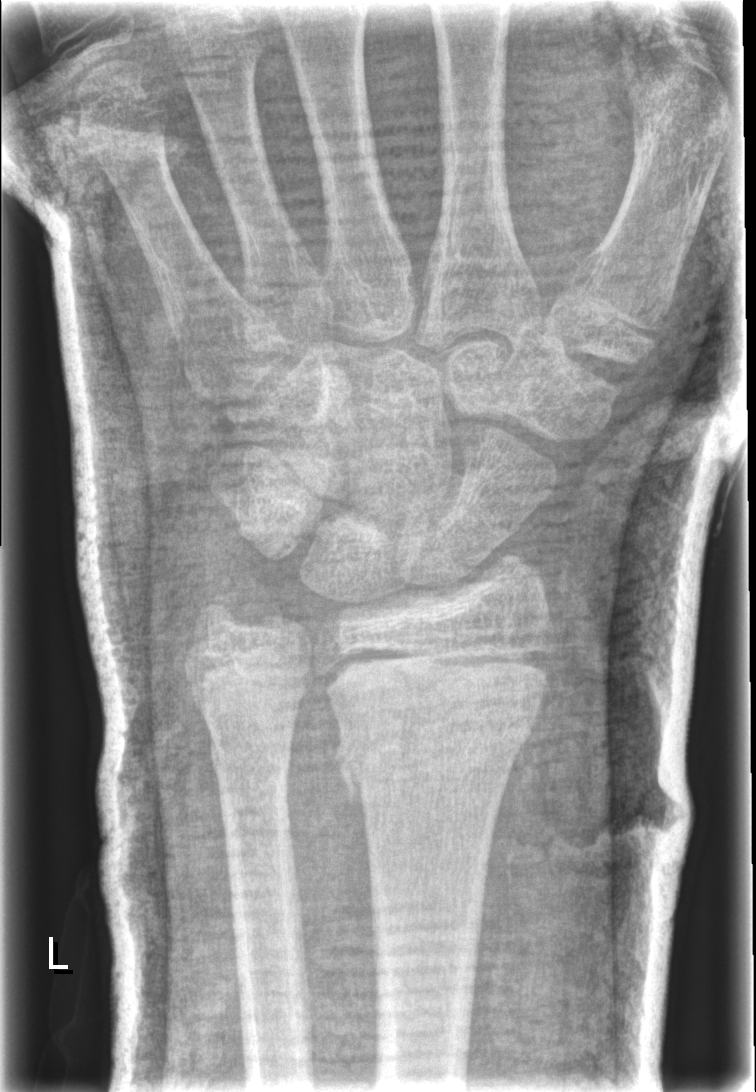
L plain radiograph of the wrist · PA/AP · 12.4y M · 108.9 mm image width:
Fx: [x1=329, y1=684, x2=548, y2=809]; [x1=202, y1=695, x2=301, y2=790]; [x1=182, y1=581, x2=247, y2=650]